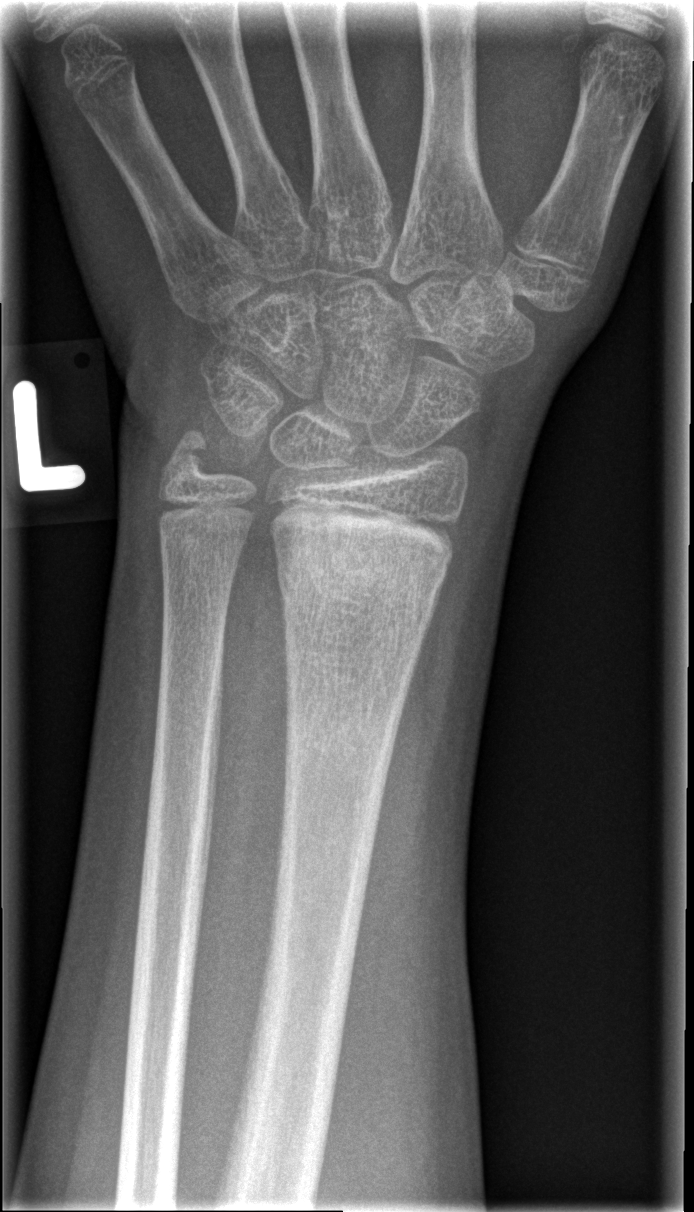

Left wrist radiograph · frontal view · female, 9.9 yo · follow-up study · detector: Siemens.
Fx = bbox(269, 500, 457, 599); bbox(155, 422, 218, 487)